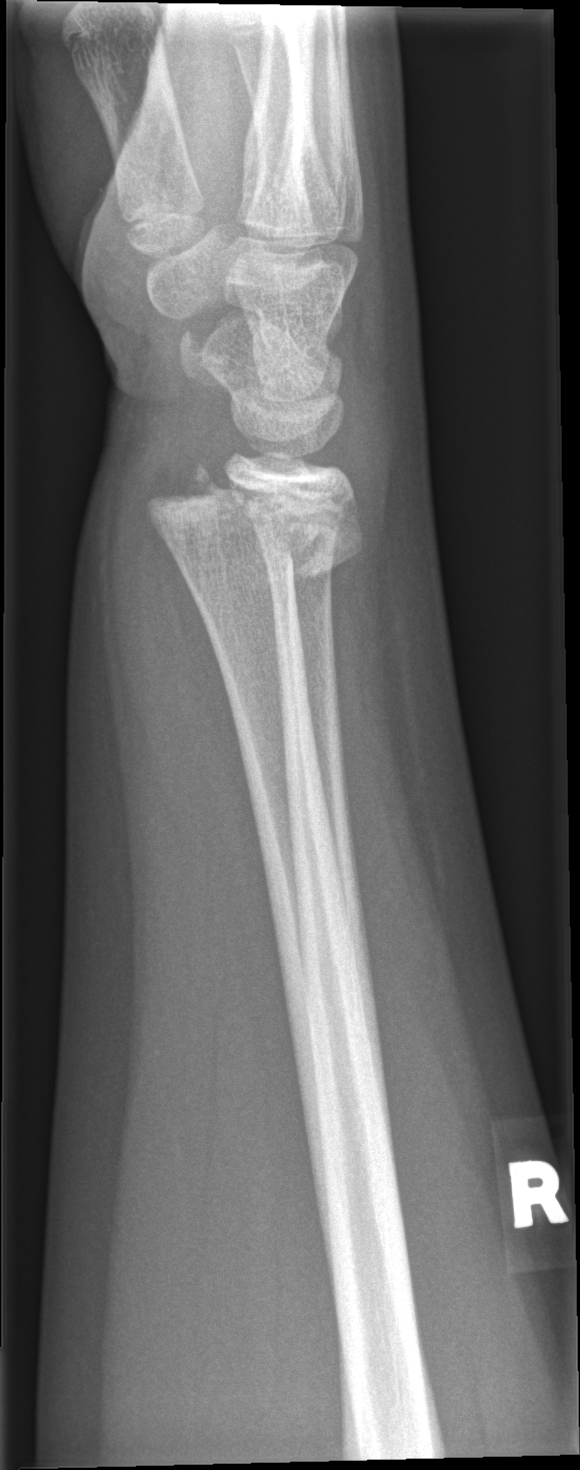 Lat projection | Rt pediatric wrist radiograph | index exam.
* Coordinates are [x1, y1, x2, y2] in image pixels.
* Pronator quadratus fat-pad sign identified at [99, 422, 271, 946].
* Bone fracture — [143, 463, 369, 595].